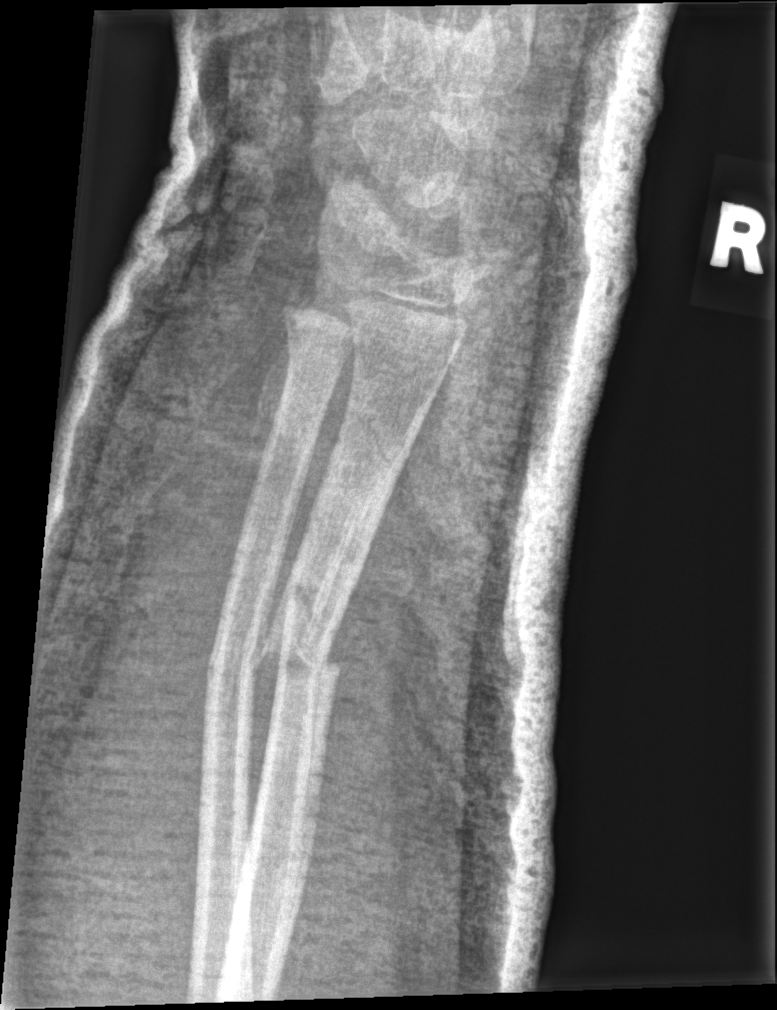

Oblique view; Rt pediatric wrist radiograph; 5.3-year-old female; 111.9 mm image width —
Two Fx at [249, 615, 344, 704], [198, 620, 277, 705].